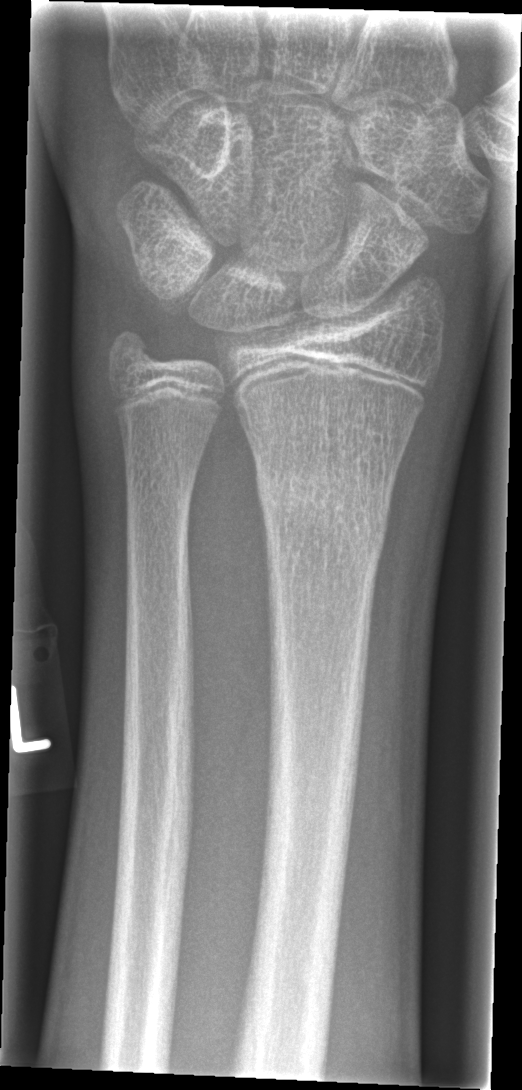

Left pediatric wrist radiograph · PA/AP · pediatric patient (boy, age 16.6) · subsequent exam
Coordinates are [x1, y1, x2, y2] in image pixels.
One Fx at <253,460>-<398,560>.
AO code 23r-M/2.1.